PA/AP view; left wrist plain radiograph of the wrist; 71.1 mm image width.
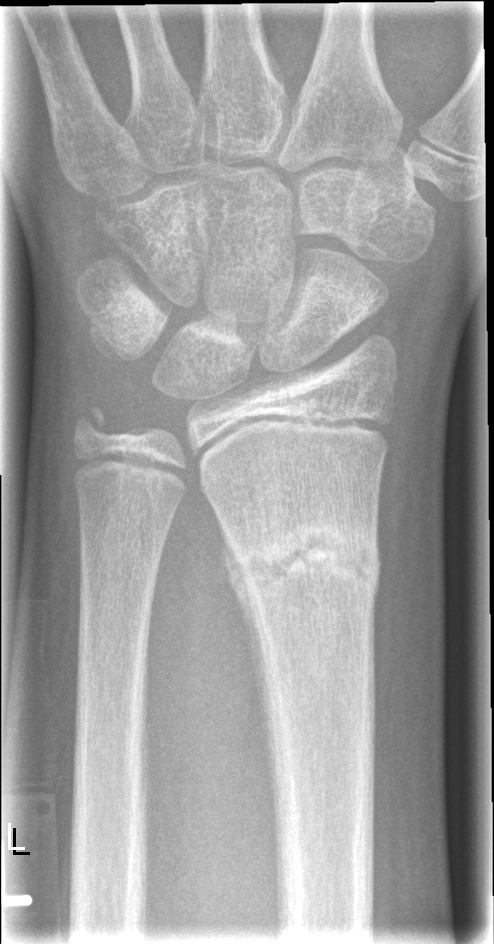
(bounding boxes in image-pixel xyxy)
Q: Any fracture seen?
A: Fx: (left=230, top=522, right=385, bottom=604), (left=68, top=400, right=118, bottom=448)
Q: AO code?
A: Fracture classified AO/OTA 23r-M/3.1; 23u-E/7
Q: Bone density?
A: Osteopenia
Q: Any periosteal thickening?
A: Periosteal reaction — (left=222, top=534, right=282, bottom=893)